Lt wrist radiograph; lateral; age 5.9 y, female; follow-up.

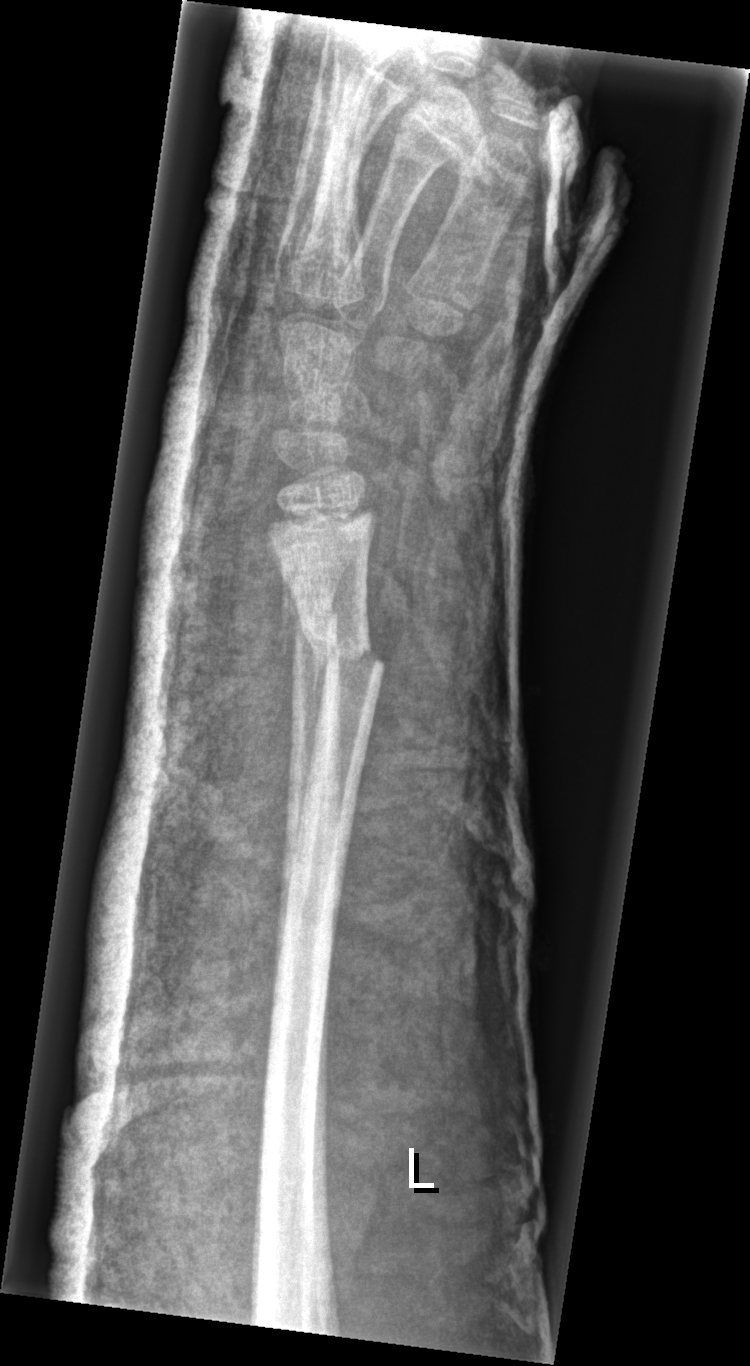 Findings: Two Fx at [x1=303, y1=634, x2=388, y2=684] [x1=276, y1=609, x2=353, y2=658].